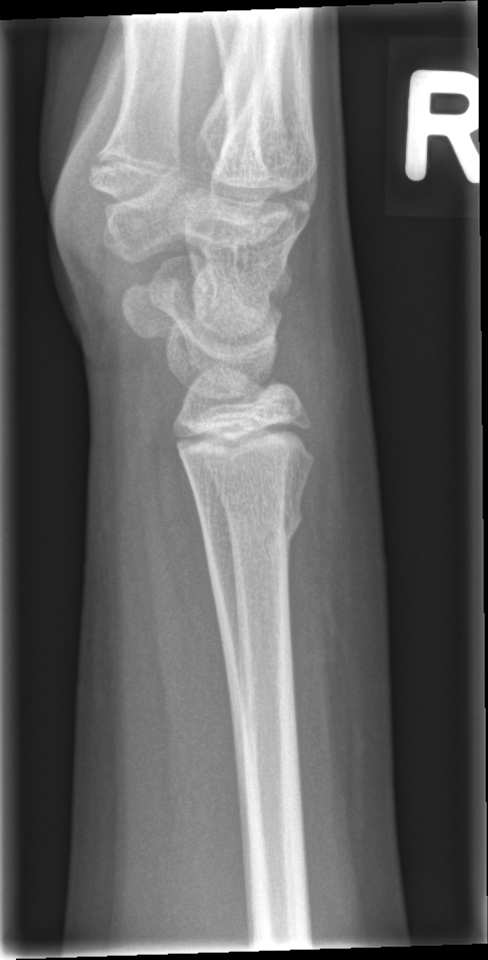
Right wrist XR, lat projection, index exam, detector: Siemens —
• Boxes as x1,y1,x2,y2 (top-left / bottom-right, pixel units).
• One fracture at (194, 493, 307, 555).
• AO code 23r-M/2.1.